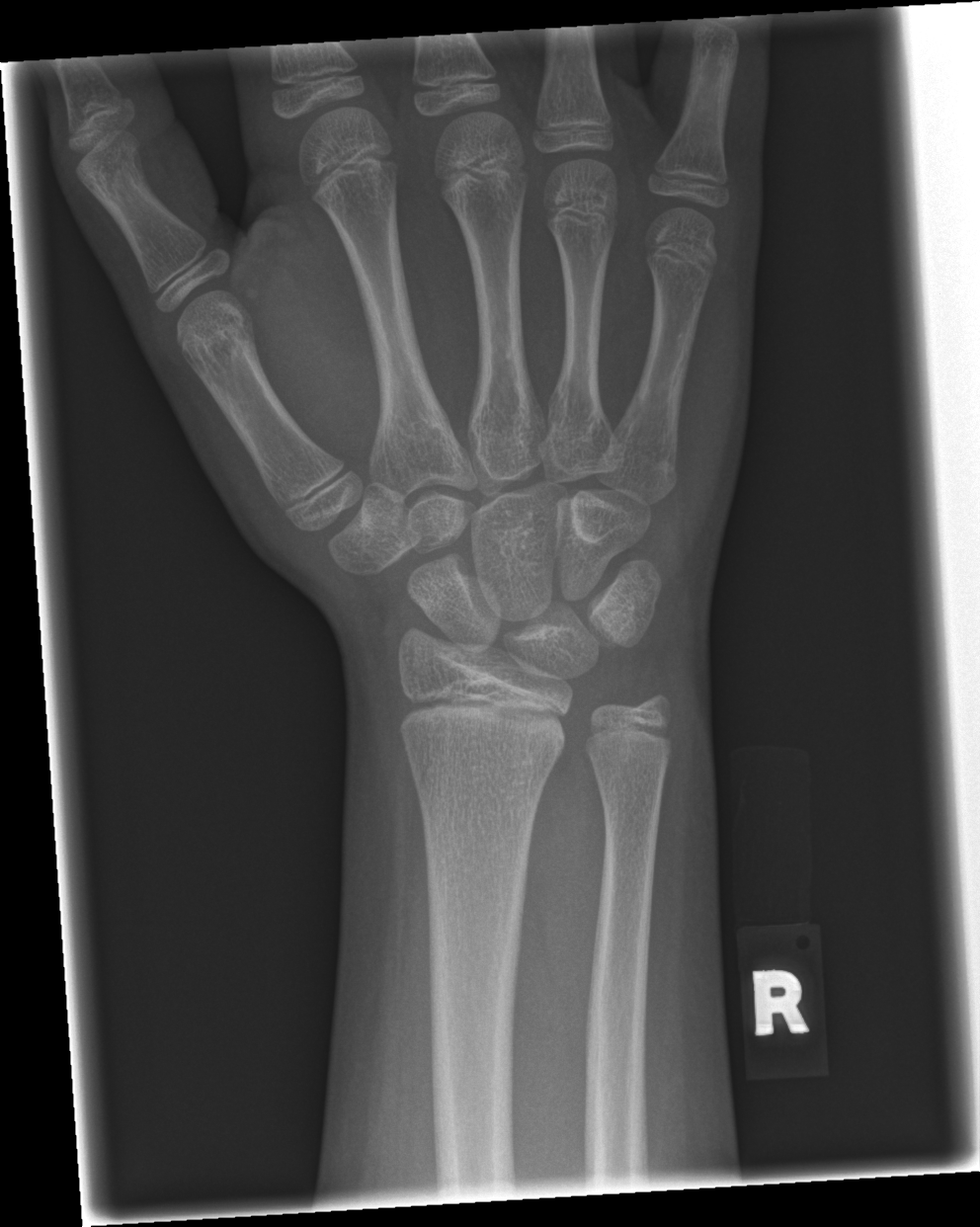
AP | right wrist plain radiograph of the wrist | 980 by 1227 pixels.
FINDINGS: Fracture: none labeled.